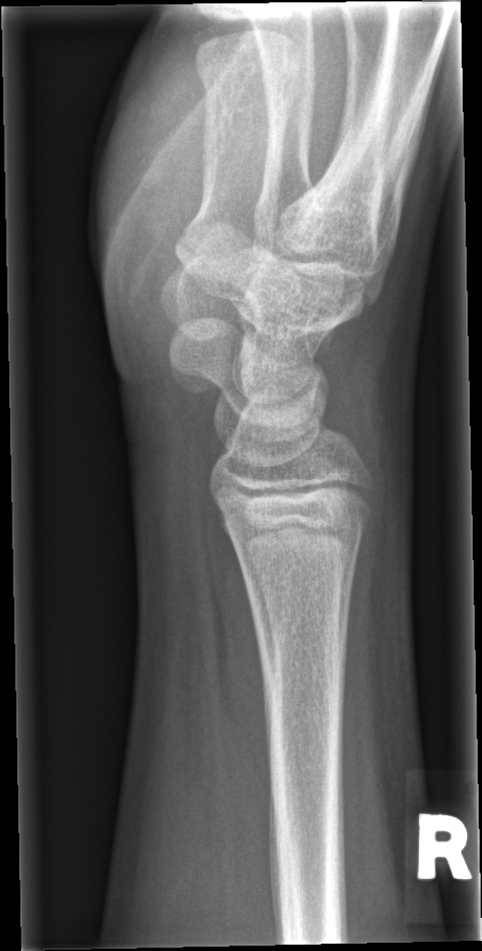
Right wrist plain radiograph of the wrist, lat projection, pediatric patient (male, age 13.9), presentation radiograph —
- No fracture annotation.